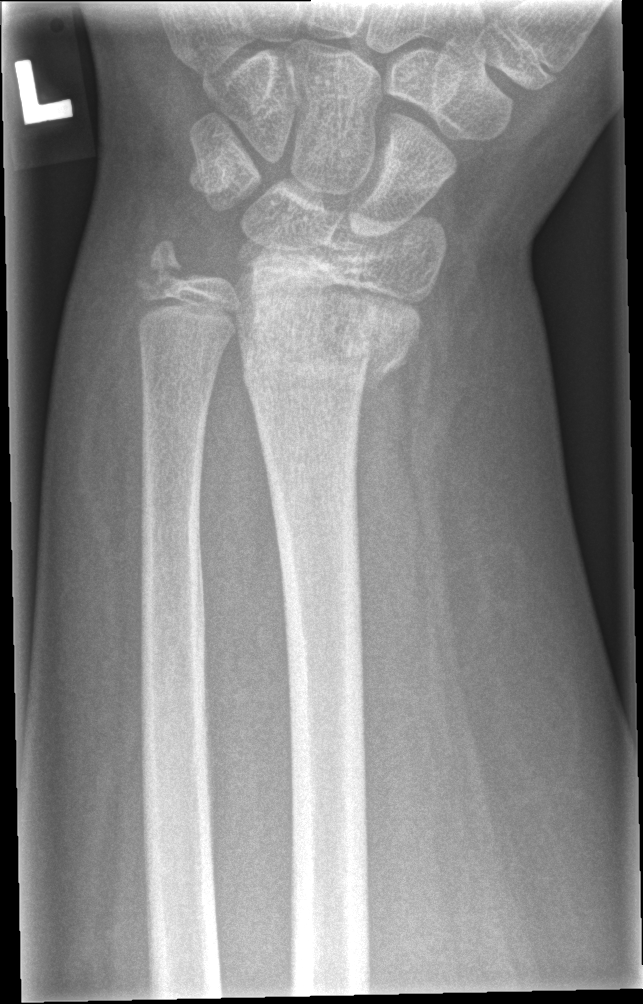

Posteroanterior, left wrist pediatric wrist radiograph, 11.1y M.
Two fractures at 231,306,428,418 | 122,231,208,311.